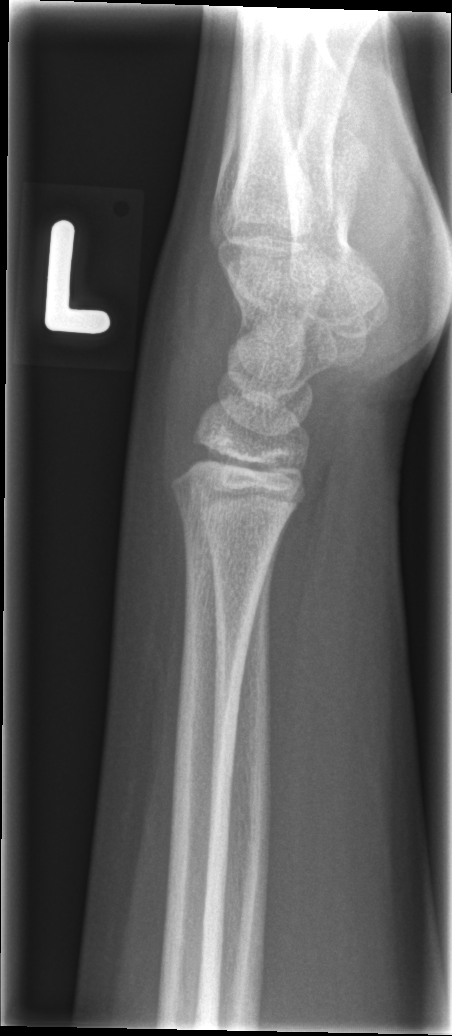

Lat, Lt wrist radiograph, age 10 y, female, findings marked uncertain by the reading radiologist, detector: Siemens:
Fracture = none labeled